Posteroanterior · right wrist plain radiograph of the wrist · 14.6-year-old girl · in cast · 756 x 1190 px
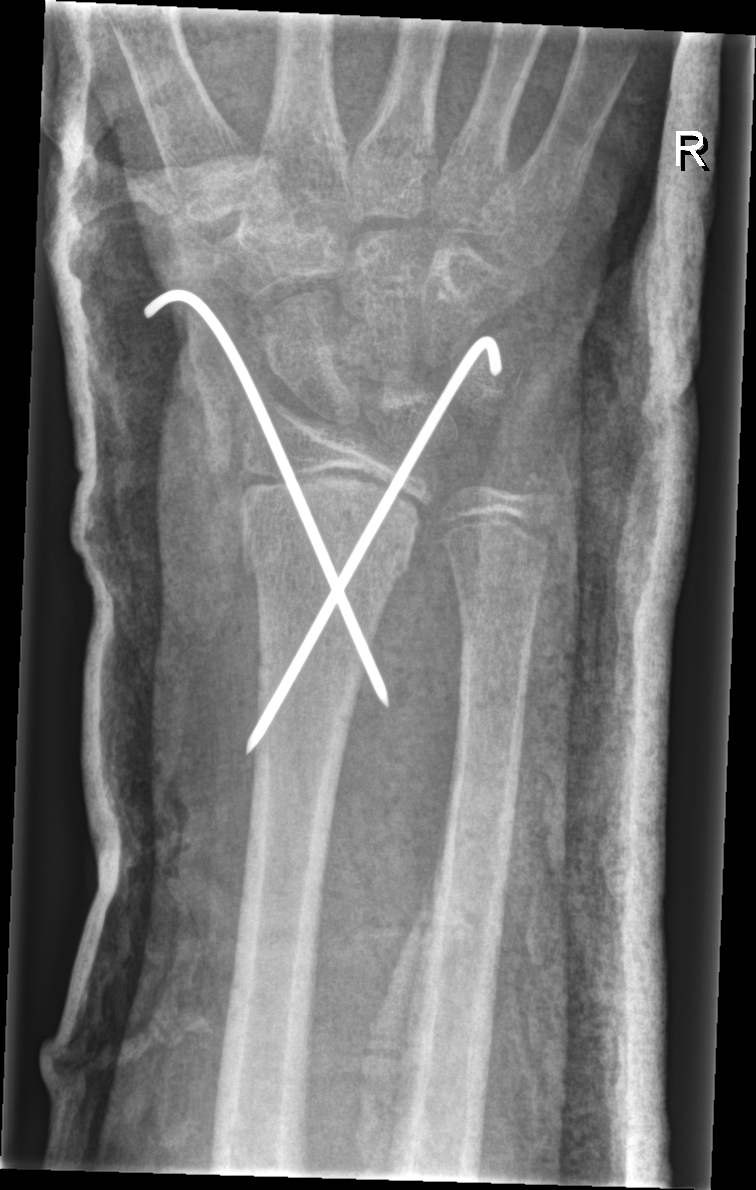 Findings: Two Fx at 235 492 420 592; 503 456 572 525. AO/OTA classification: 23r-M/3.1; 23u-E/7. Metallic hardware identified at 134 268 505 757.